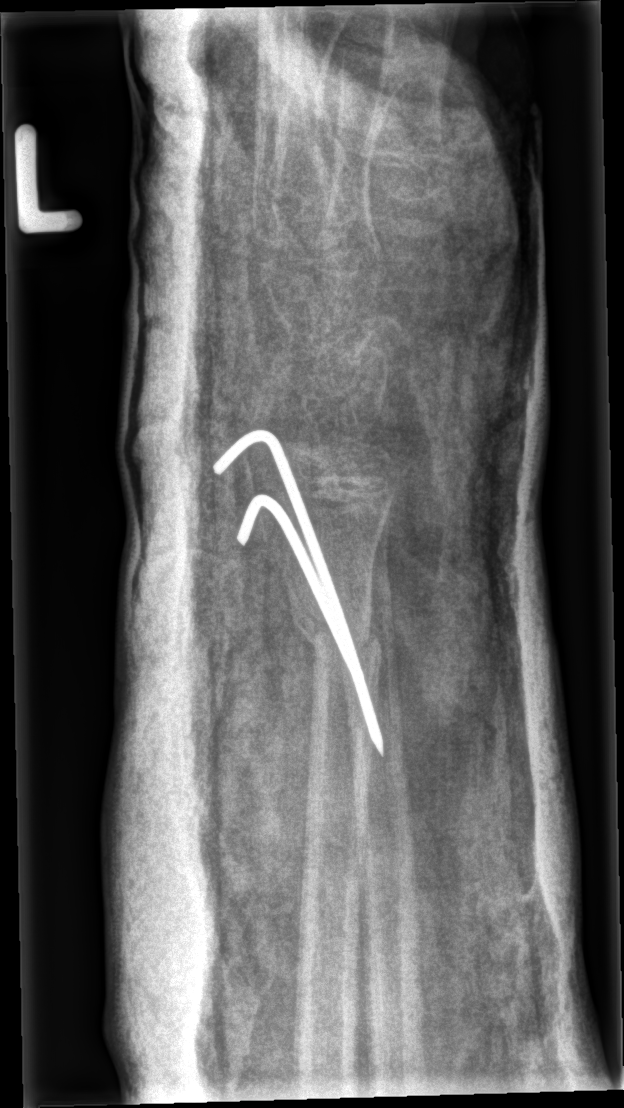

Left wrist radiograph · lateral view · 12.8y M · imaged through cast.
Q: What is the AO/OTA classification?
A: AO/OTA classification: 23r-M/3.1; 23u-M/2.1
Q: Any metal present?
A: Metal identified at 212,427,386,760
Q: Any fracture seen?
A: Fracture: 286,607,385,660